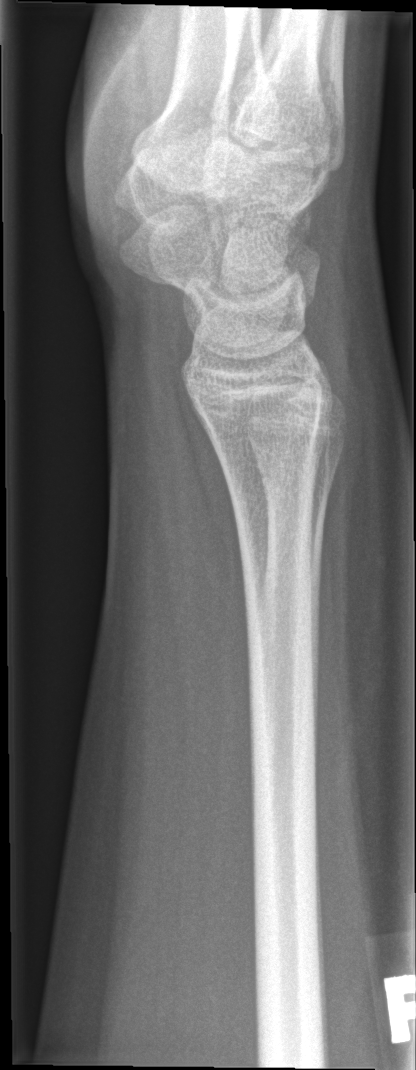 Right wrist radiograph · lat view · image size 416x1070
FINDINGS — Soft tissue abnormality: <312,294>-<416,876>. No fracture labeled.